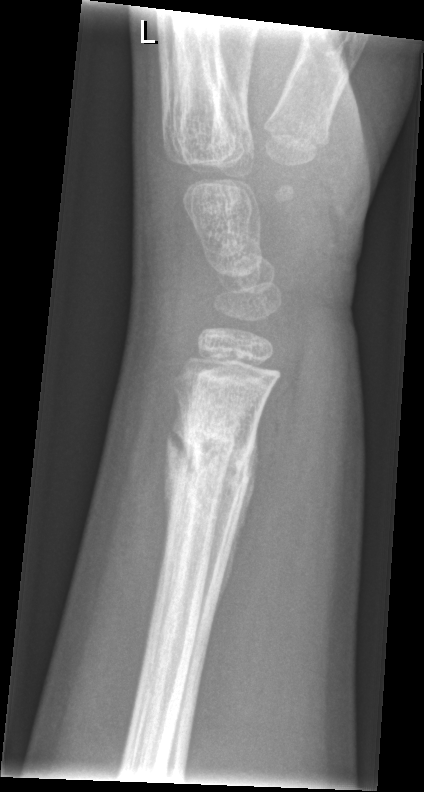

Left wrist radiograph · lat
One fracture at 162 416 262 501.